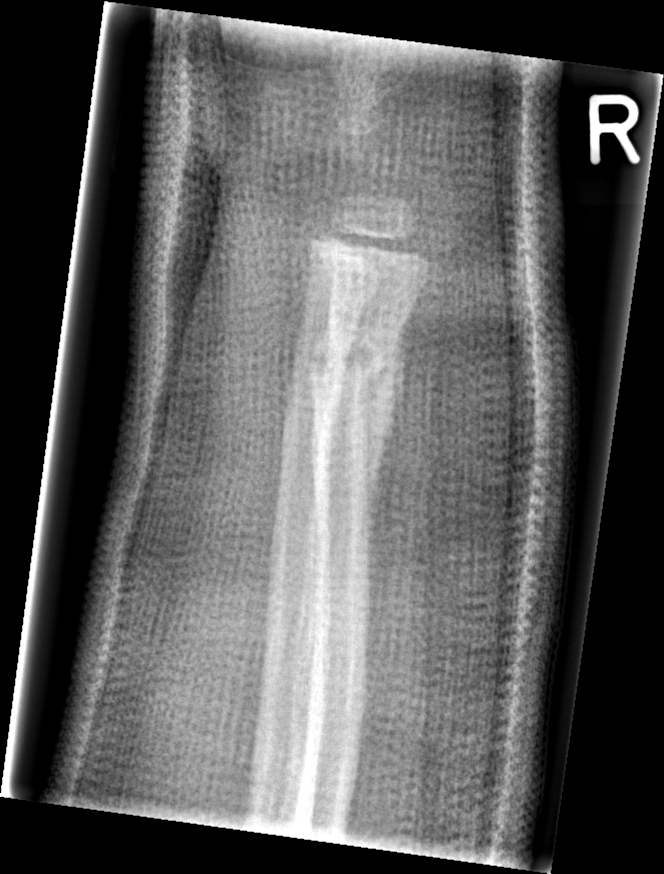 Rt wrist X-ray · lateral projection · imaged through cast · 95.6 mm image width
bone fracture: 1 @ (304, 322, 399, 410)
periosteal new bone: 1 @ (354, 322, 404, 529)